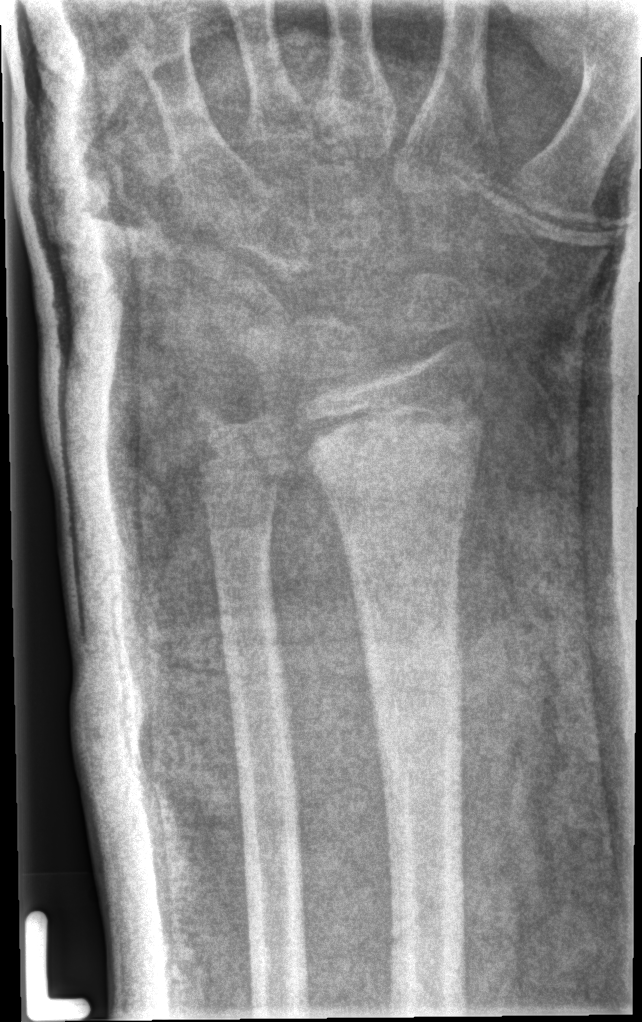

Left wrist pediatric wrist radiograph; posteroanterior projection; follow-up; imaged through cast; Siemens:
(coordinates are [x1, y1, x2, y2] in image pixels)
bone fracture = 1 @ 300 395 488 505
AO classification = 23r-E/2.1